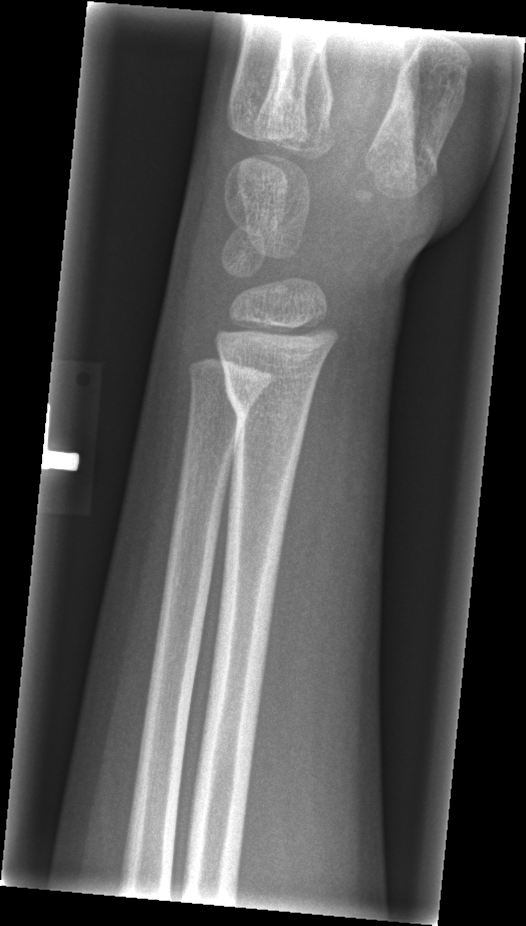

Lateral projection | Lt wrist plain film
Q: Locate any fractures.
A: Fx: (left=220, top=367, right=315, bottom=432)
Q: AO code?
A: AO/OTA classification: 23r-M/2.1